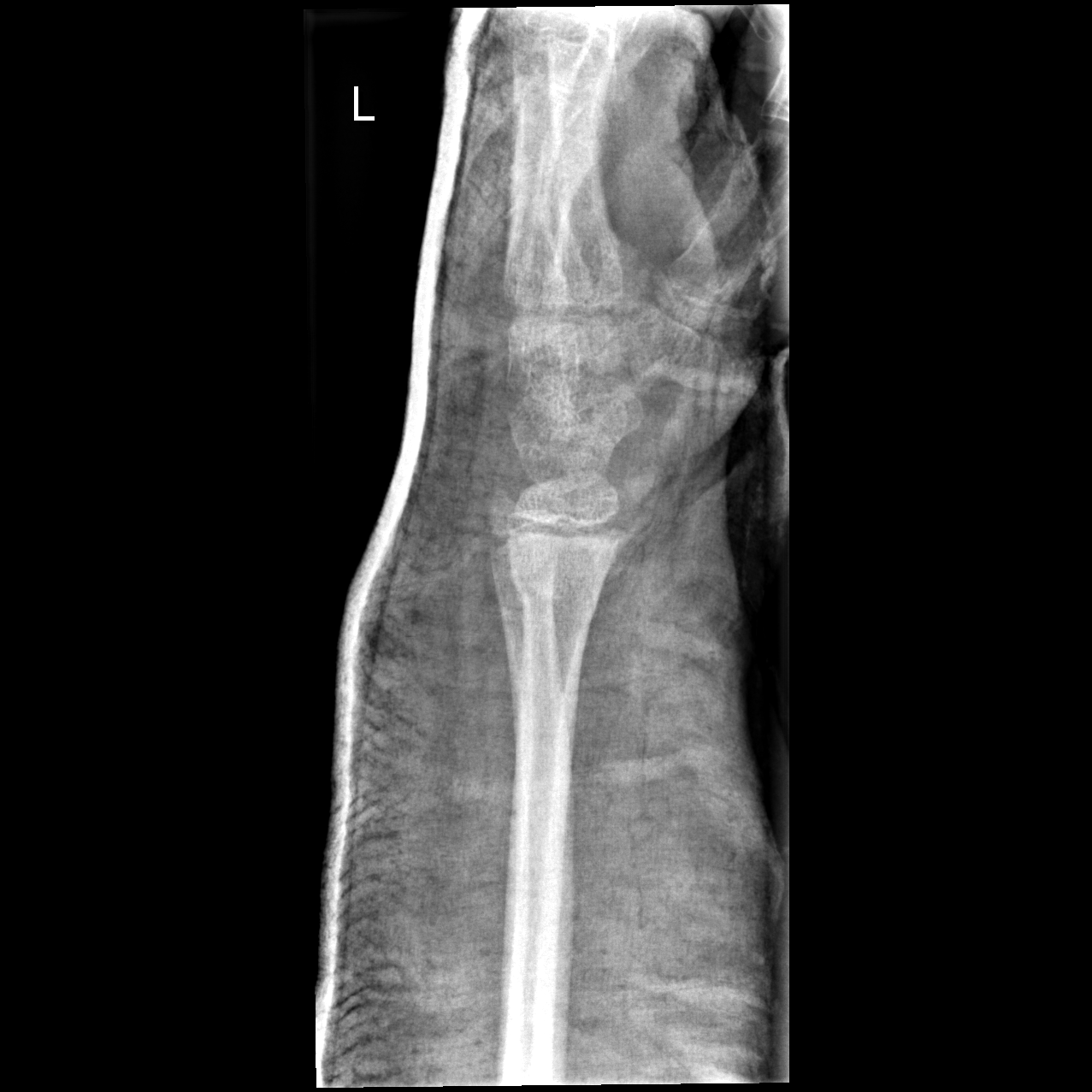

L wrist X-ray | lat projection | cast present
FINDINGS — Fracture classified AO/OTA 23r-M/2.1. Bone fracture identified at [509, 564, 605, 634].